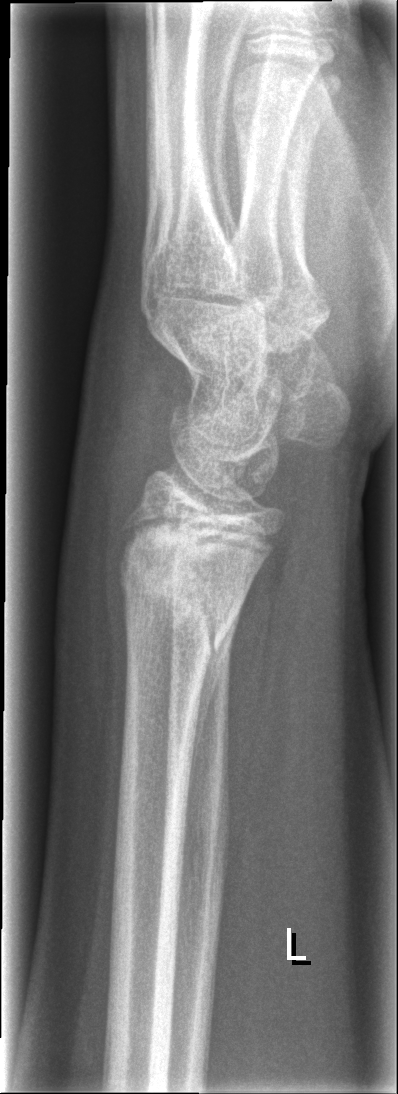 Lat projection; L wrist XR; 12.1y F
• Periosteal thickening identified at <188,594>-<246,795>.
• Fx identified at <109,514>-<257,635>.